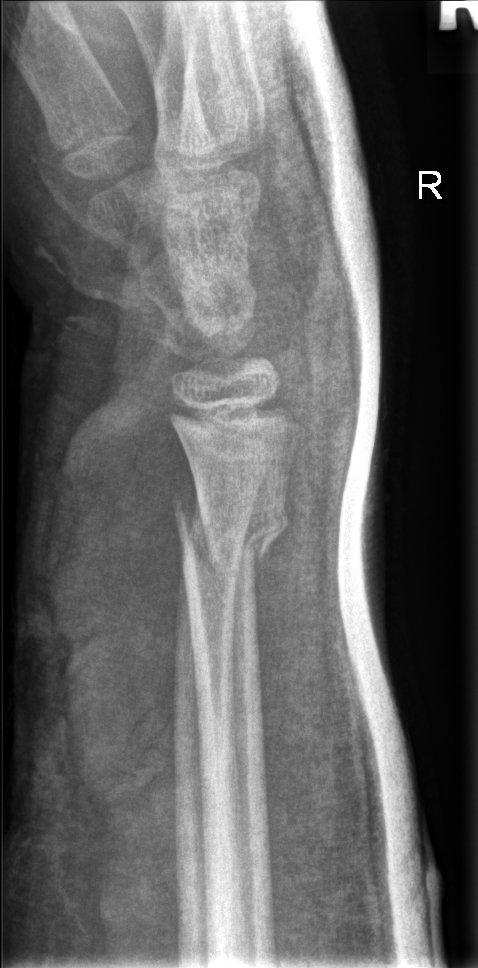
Lateral projection · right wrist XR · Siemens · 68.8 mm image width.
(boxes as x1,y1,x2,y2 (top-left / bottom-right, pixel units))
Q: Is there a fracture?
A: Fracture identified at 167,492,291,560